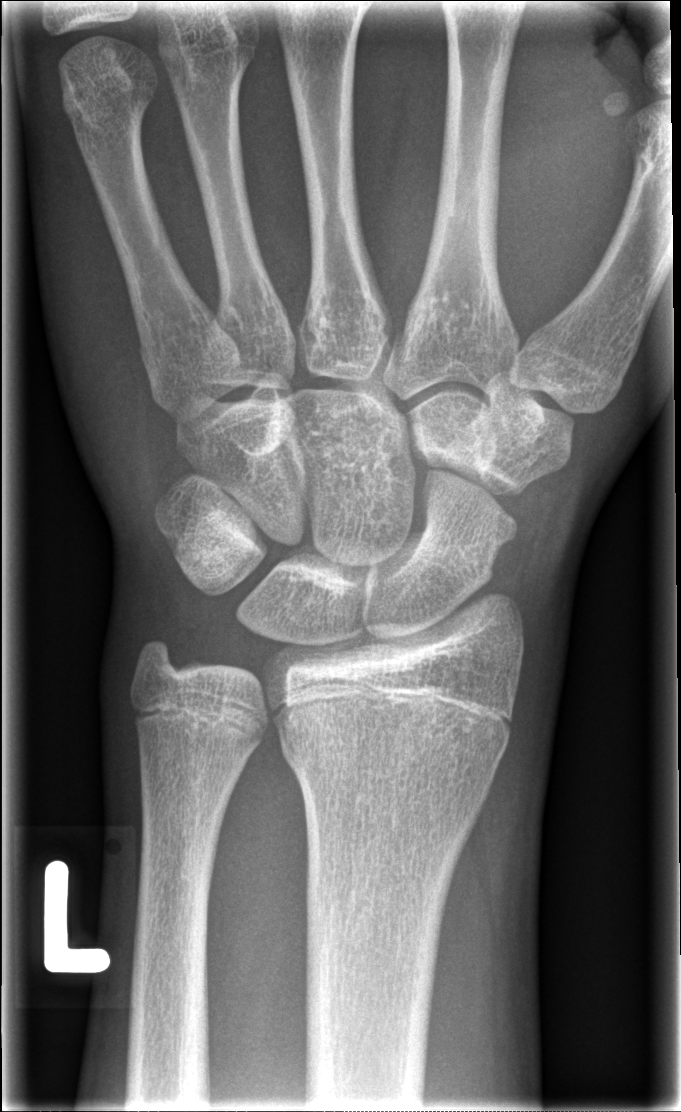

PA/AP, left wrist XR —
Fx: 1 @ bbox(276, 701, 511, 823)